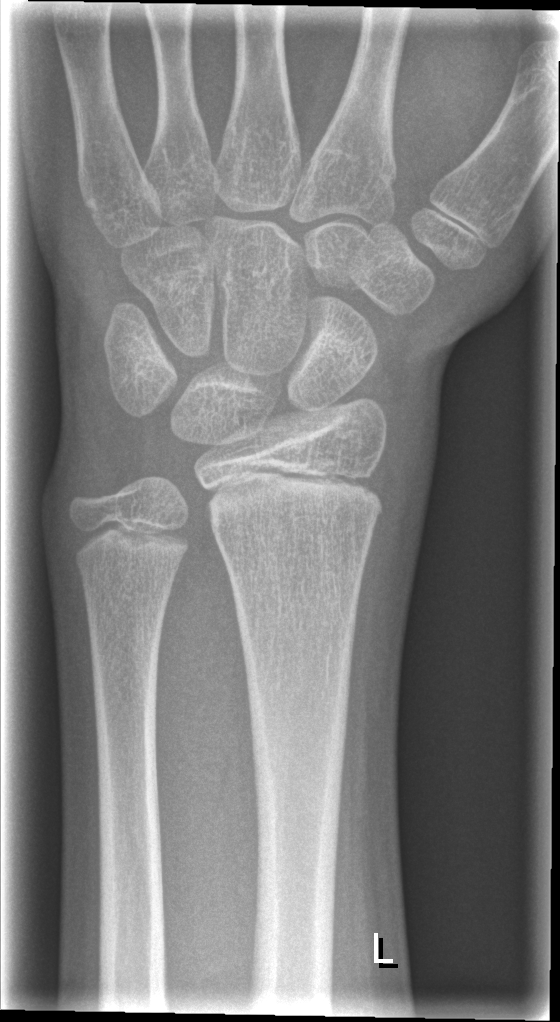
AP projection · left wrist X-ray · 80.6 mm image width · 560 x 1022 px.
FINDINGS — Fx: present but not clearly seen in this view.